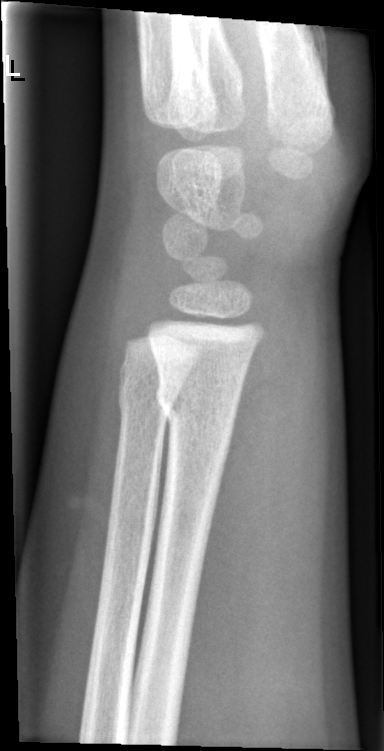

Lat | L wrist X-ray:
Fractures — 152 378 241 431
  115 356 173 423.